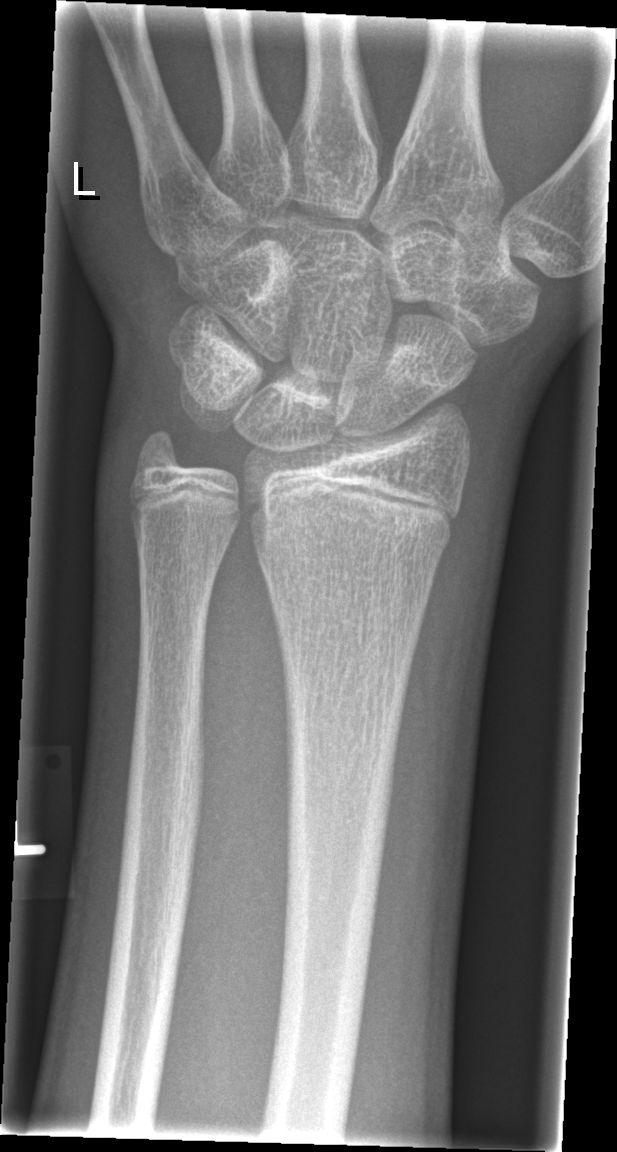

Posteroanterior projection · L wrist plain film · equivocal findings · detector: Siemens · image 88.8 mm wide · image size 617x1152 —
No fracture labeled.